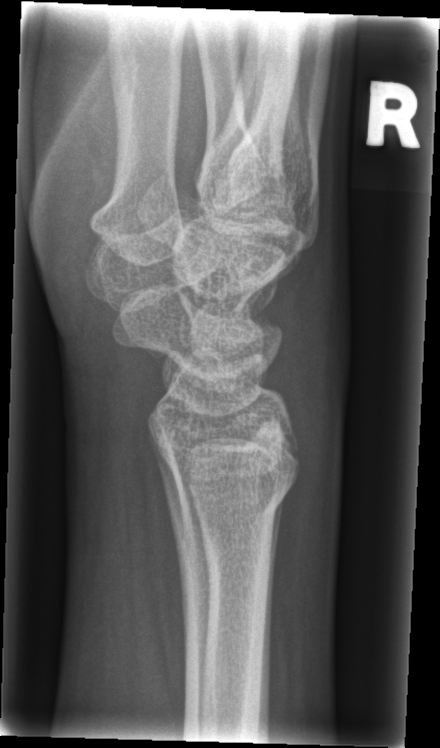

Rt plain radiograph of the wrist · lateral · 16.1y F:
(bounding boxes in image-pixel xyxy)
Fx = 1 @ (left=163, top=454, right=304, bottom=534)